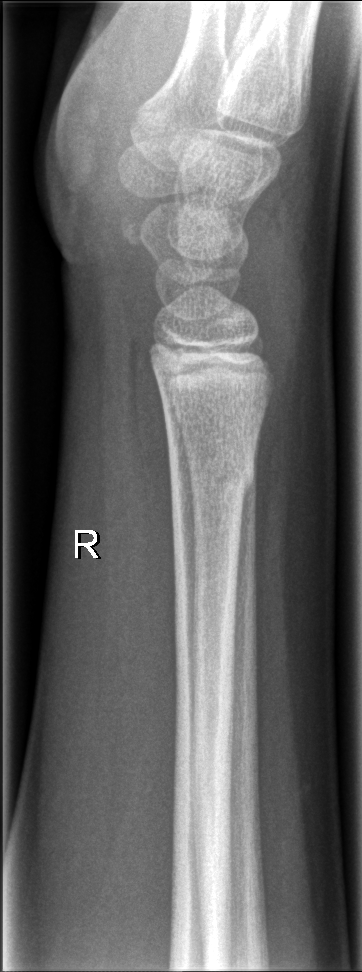
R wrist radiograph, lat, presentation radiograph, 362 x 972 px
Findings: Bone fracture — 166 451 257 508.